Right wrist XR · posteroanterior projection · 9.2-year-old male · initial study · 641x1248.

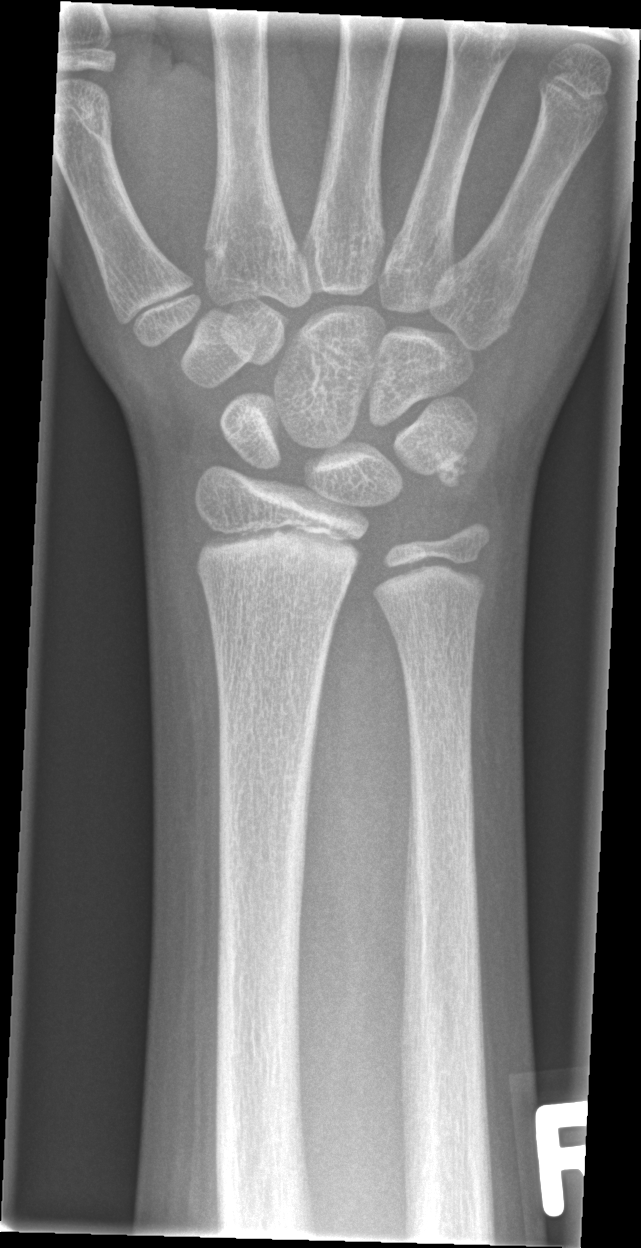 Q: Locate any fractures.
A: No fracture labeled